Lateral | R wrist XR | 308 x 556 px
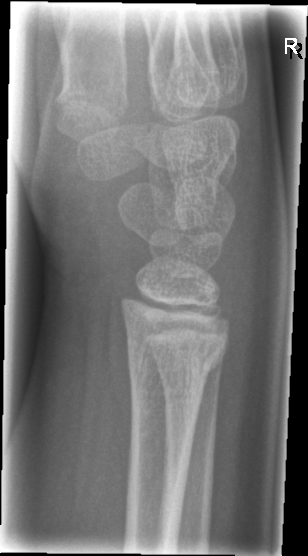 Boxes as x1,y1,x2,y2 (top-left / bottom-right, pixel units). Fracture classified AO/OTA 23r-M/2.1. One Fx at 123 336 230 391.